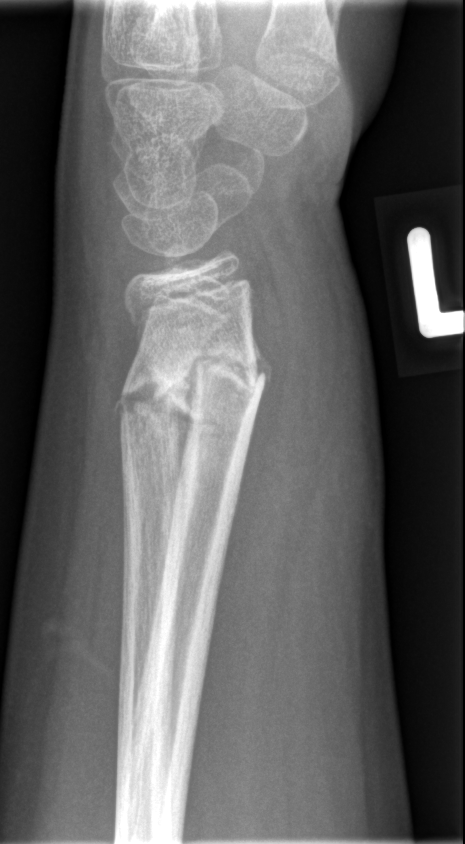

Lat, L pediatric wrist radiograph, 7.8y F, 465 x 844 px:
• Two fractures at (110, 361, 214, 443), (189, 342, 272, 404).
• AO/OTA classification: 23-M/3.1; 23u-E/7.